Lt wrist XR · lateral · 63.1 mm image width
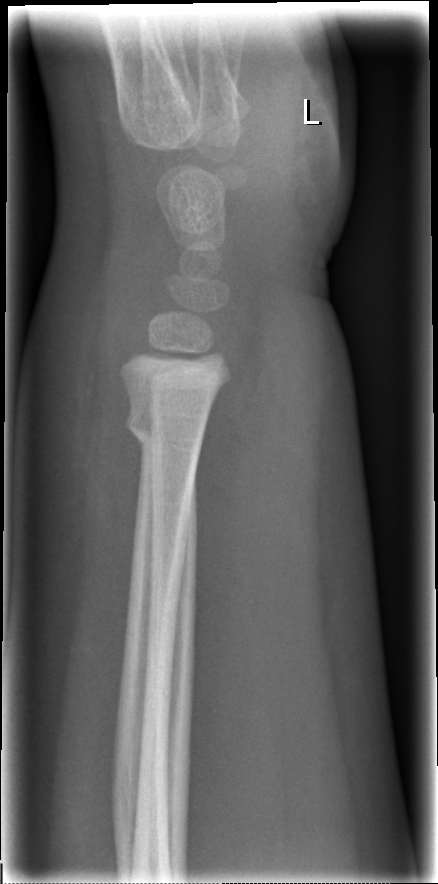

bone fracture = 1 @ <123,406>-<207,453>